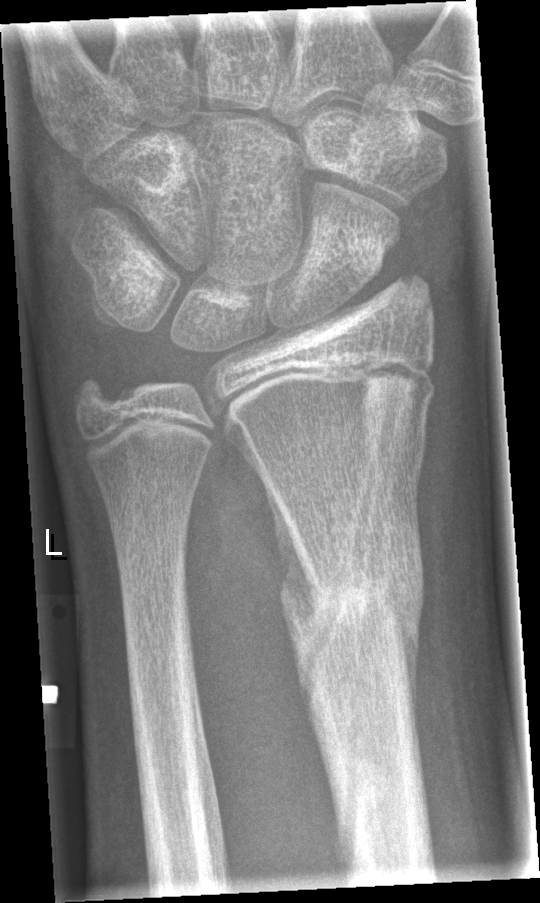

PA/AP projection, Lt wrist radiograph, follow-up study, 540 x 903 px.
(pixel coordinates, top-left origin, xyxy)
Q: Bone variants present?
A: Bone anomalies — (left=292, top=372, right=423, bottom=702); (left=332, top=612, right=411, bottom=885)
Q: Any periosteal thickening?
A: Periosteal new bone: (left=262, top=476, right=319, bottom=625), (left=398, top=593, right=424, bottom=728)
Q: Locate any fractures.
A: Fractures — (left=274, top=565, right=429, bottom=643) (left=64, top=367, right=125, bottom=425)
Q: What is the AO/OTA classification?
A: Fracture classified AO/OTA 23r-M/3.1; 23u-E/7